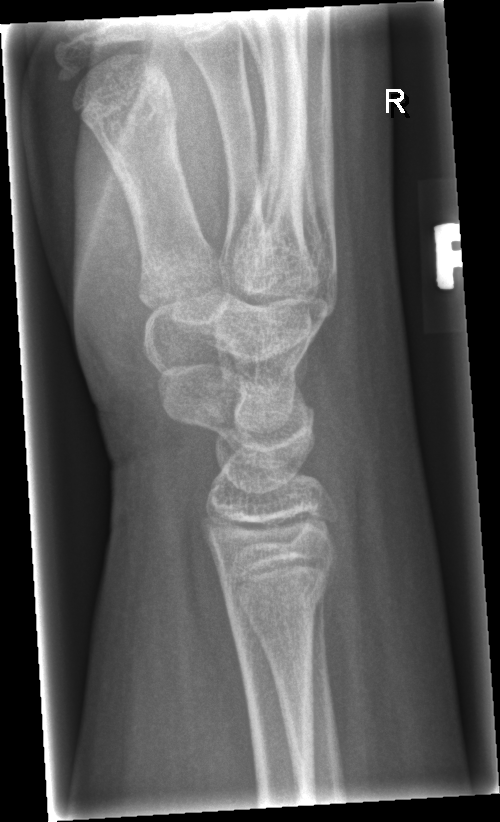

Lat projection | right wrist radiograph | age 10.8 y, female
Q: Fracture present?
A: Fracture: 217 553 340 632
Q: AO code?
A: AO/OTA classification: 23r-M/2.1